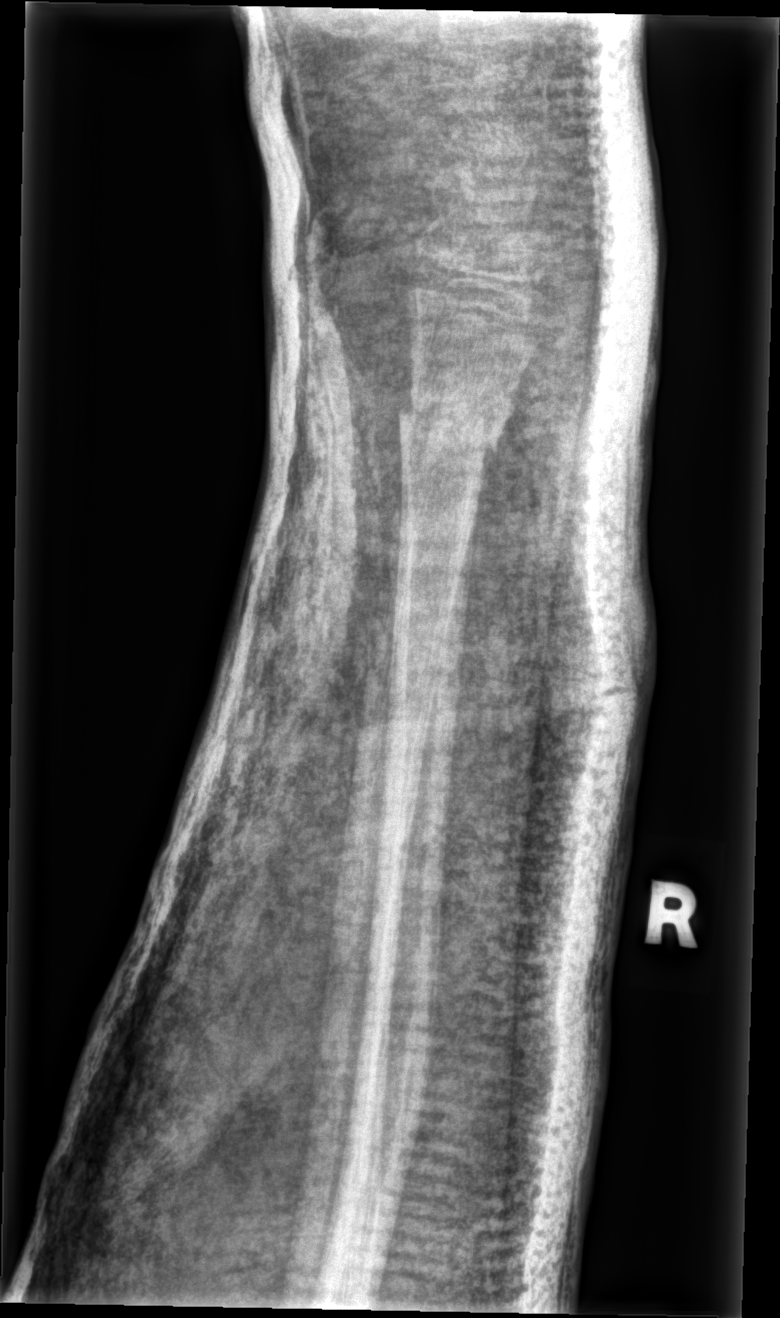
Rt wrist X-ray · lat view · cast in situ
Boxes as x1,y1,x2,y2 (top-left / bottom-right, pixel units).
Fracture classified AO/OTA 23-M/3.1.
Bone fracture identified at [x1=397, y1=380, x2=516, y2=466].